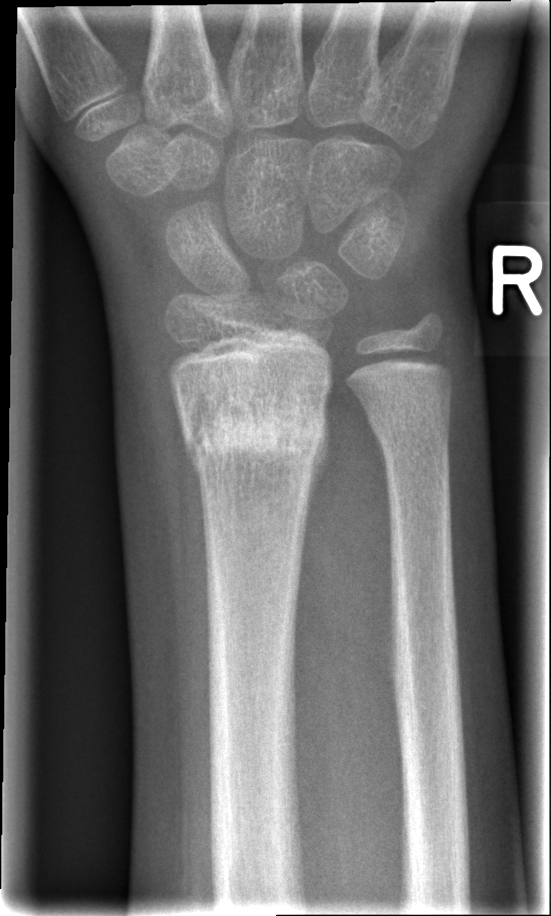 Right plain radiograph of the wrist, PA, 551 by 916 pixels:
  osteopenia: present
  fracture: 2 @ (left=174, top=381, right=331, bottom=479), (left=361, top=391, right=455, bottom=457)
  ao: 23-M/2.1
  periostealreaction: 1 @ (left=302, top=386, right=334, bottom=554)